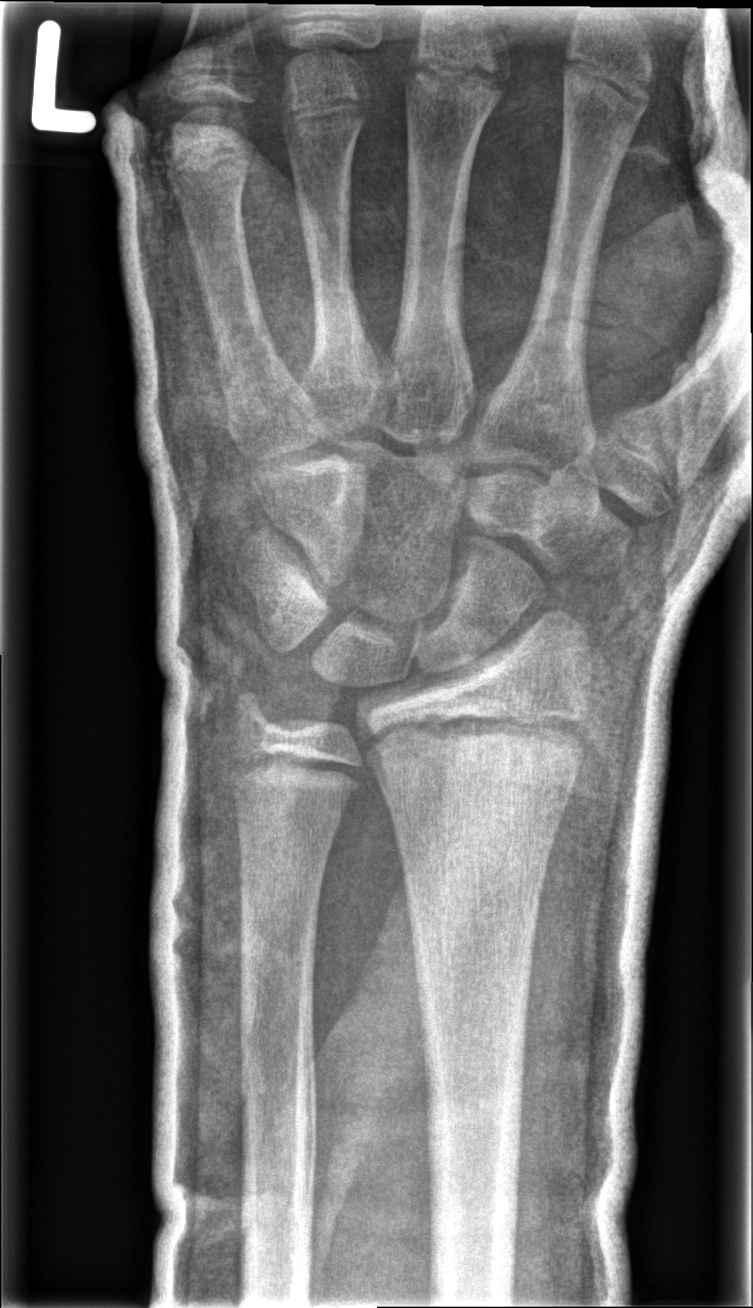
AP projection, Lt wrist XR, male, 15 yo, imaged through cast, image width 108.4 mm.
Fracture: present but not clearly seen in this view.